Right wrist XR · lateral projection · 16.3-year-old female · image width 62.5 mm

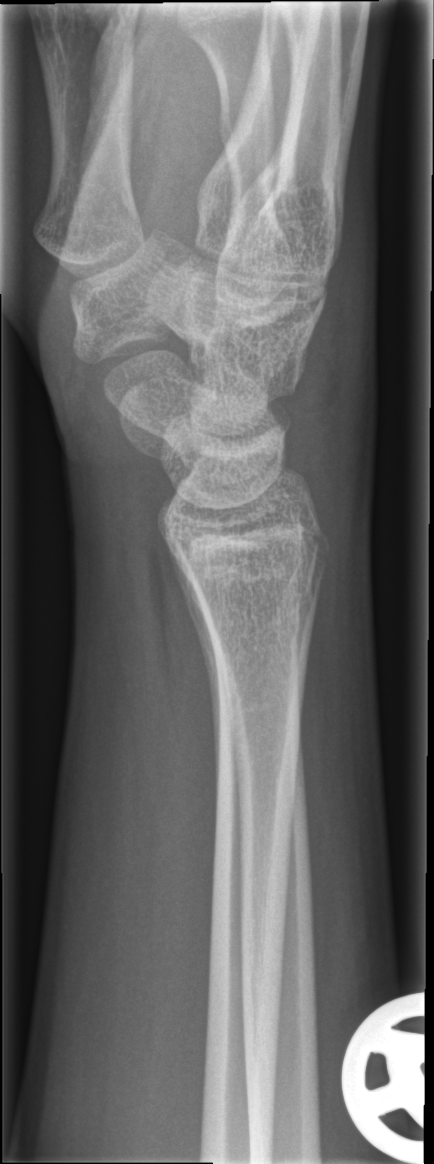 fracture: none labeled